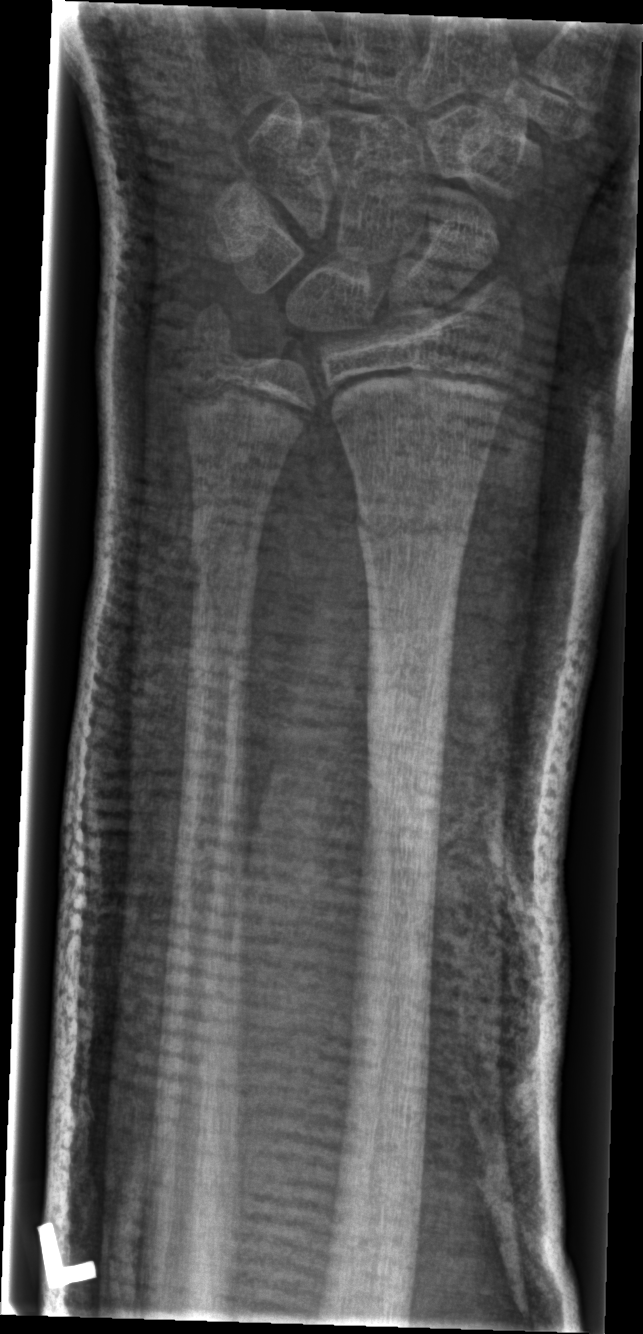 PA/AP · L wrist X-ray · 14.2y M
AO classification: 23-M/3.1; 23u-E/7
bone fracture: (left=352, top=493, right=478, bottom=553); (left=181, top=540, right=263, bottom=593)